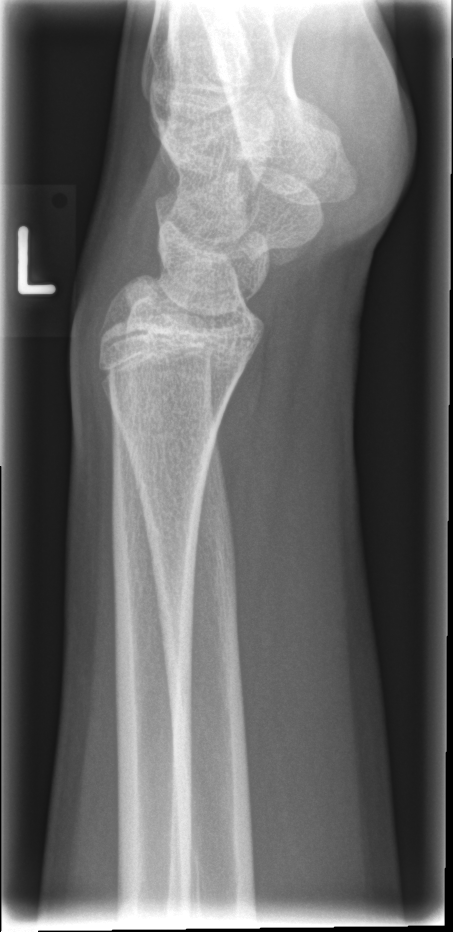 Lat projection; left wrist XR; Siemens
Q: Fracture present?
A: Fracture: none labeled